Right wrist radiograph · PA/AP projection
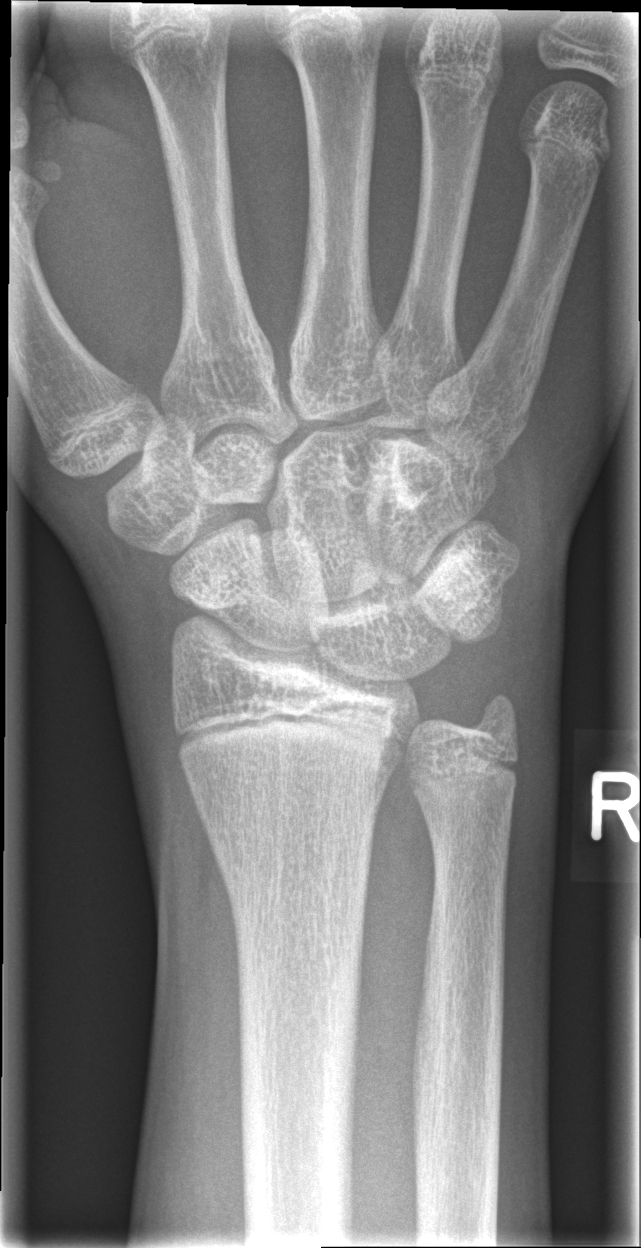
bone fracture = none labeled